PA/AP view | right wrist X-ray | male, 16.7 yo | follow-up study | cast present | detector: Siemens:

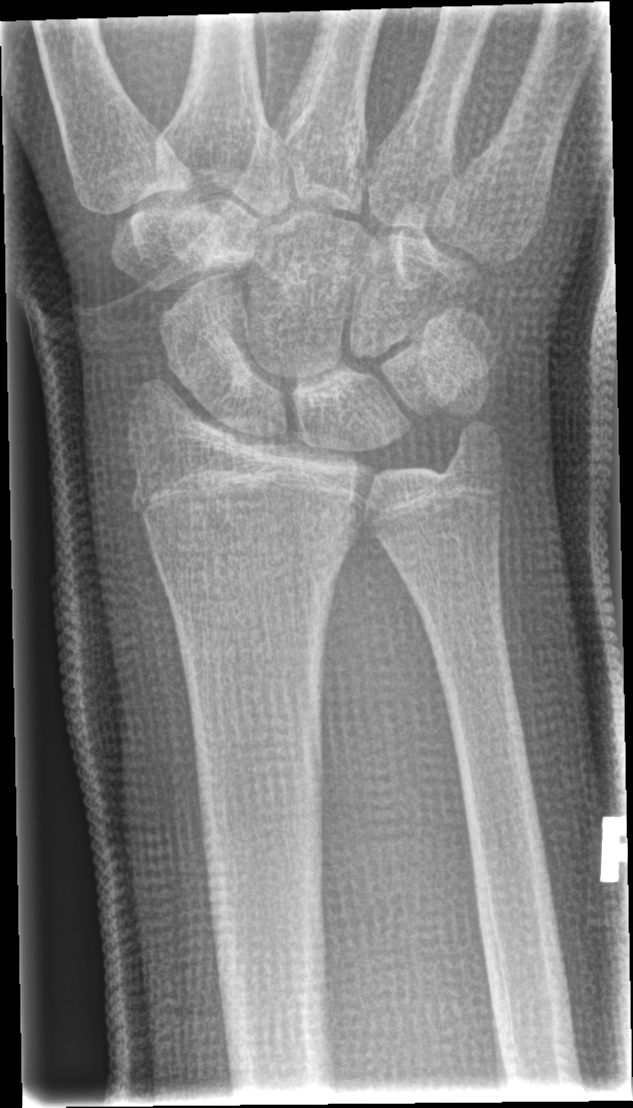 (bounding boxes in image-pixel xyxy)
Bone fracture = 1 @ [134, 497, 362, 579]